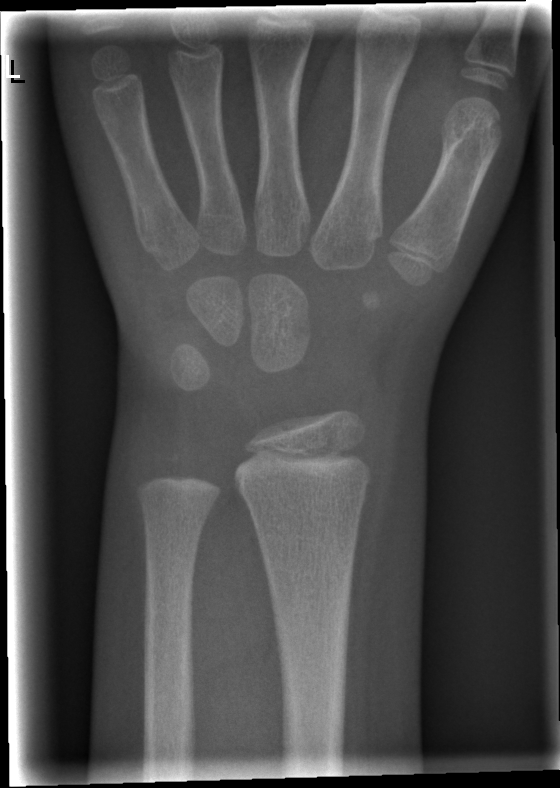

Lt wrist plain film · posteroanterior projection · age 5.5 y, female:
No Fx annotated.